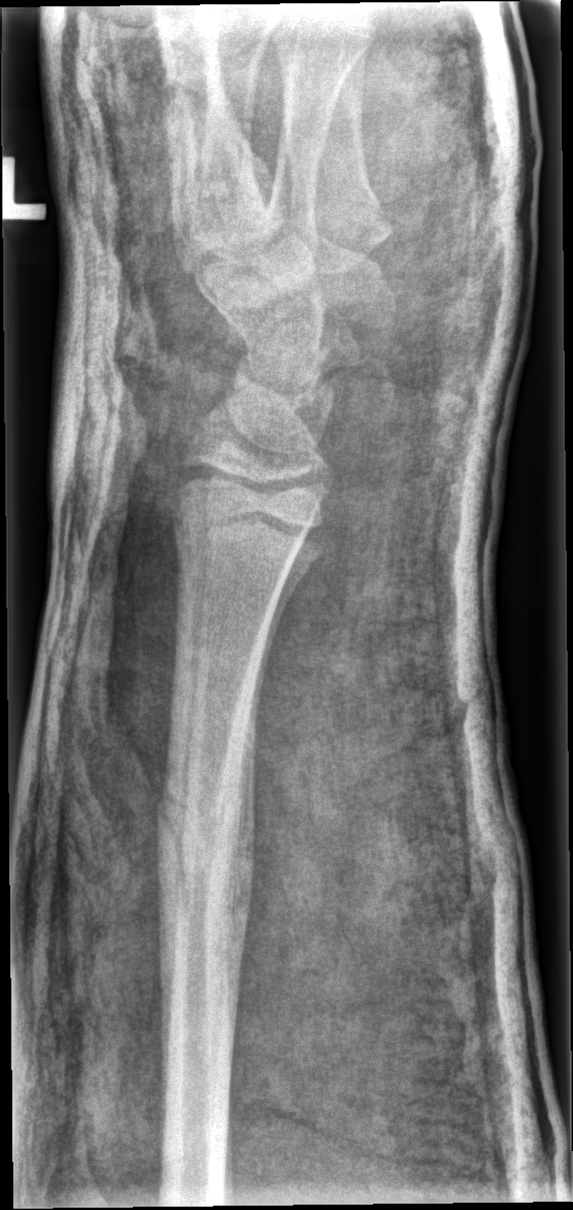

Left pediatric wrist radiograph | lat projection | boy, 13.9 yo | cast in situ | detector: Siemens.
Coordinates are [x1, y1, x2, y2] in image pixels.
AO code 22r-D/2.1.
One bone fracture at (150, 781, 258, 909).